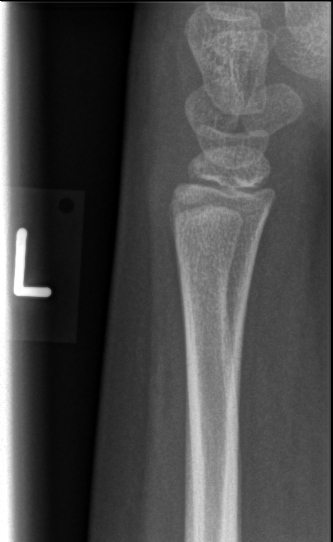 L wrist X-ray | lateral view —
Q: Fracture present?
A: No fracture bounding box